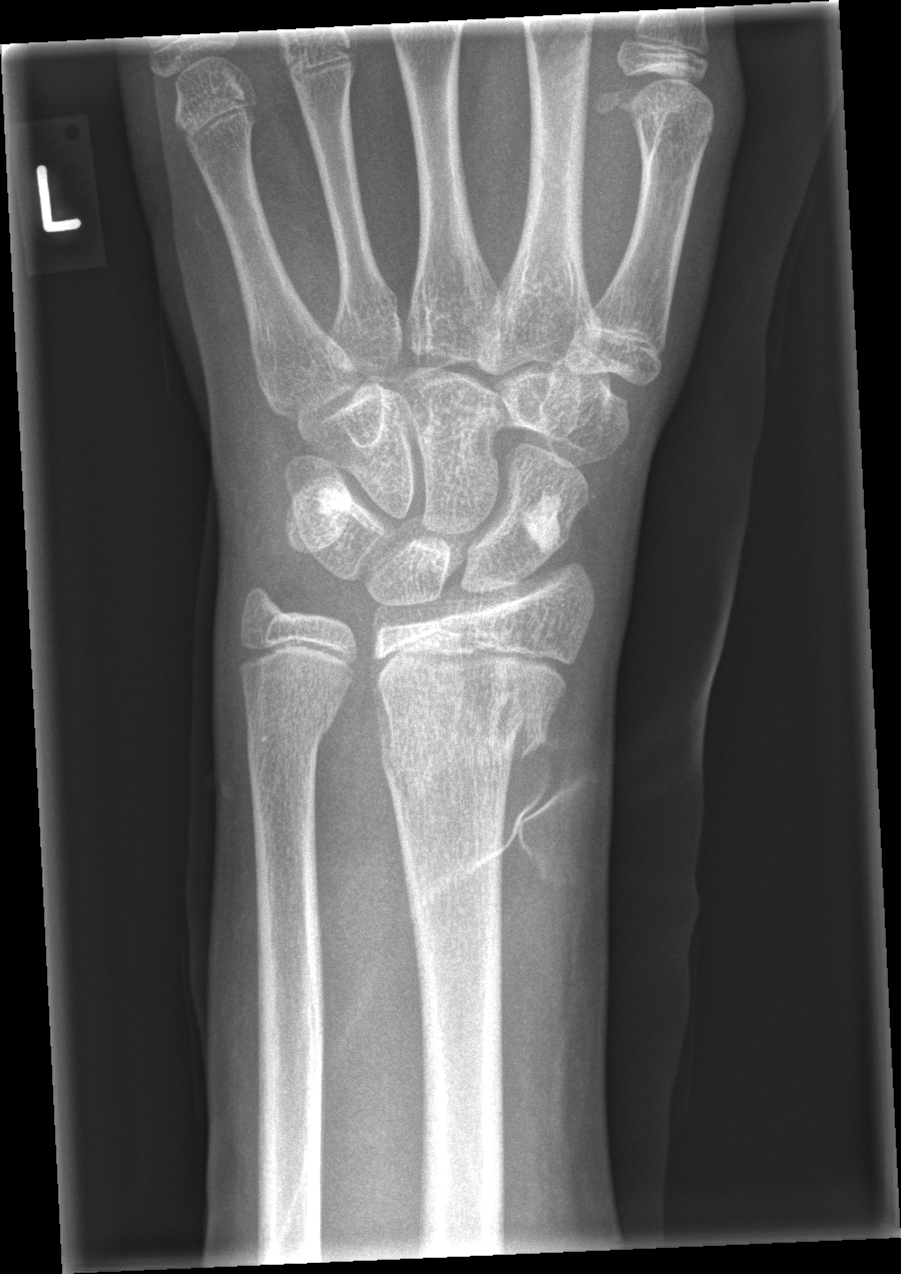 Left wrist plain film, AP, index exam, detector: Siemens
Findings: (boxes as x1,y1,x2,y2 (top-left / bottom-right, pixel units)) Focal bone lesions — [522, 489, 566, 556] [316, 489, 349, 519]. Bone fracture: [373, 636, 570, 797] [245, 689, 342, 773]. AO code 23r-M/3.1; 23u-M/2.1.